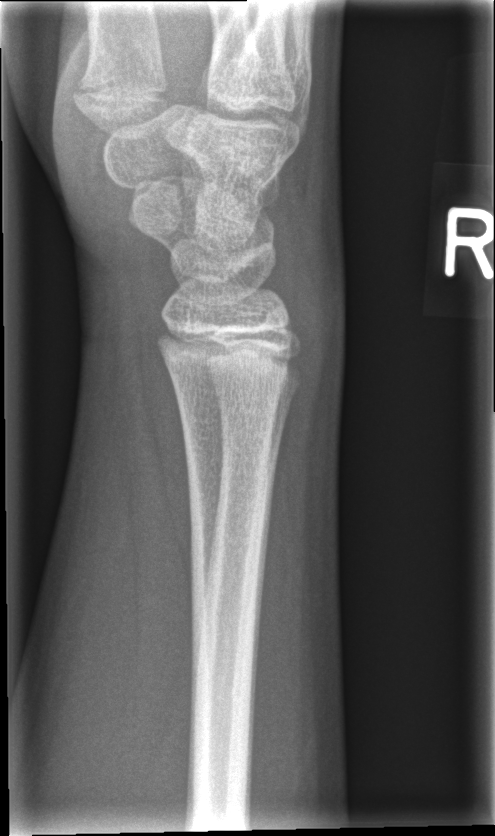 Rt plain radiograph of the wrist, lat, age 10.2 y, female:
{"fracture": "none labeled"}